Frontal | right wrist pediatric wrist radiograph —

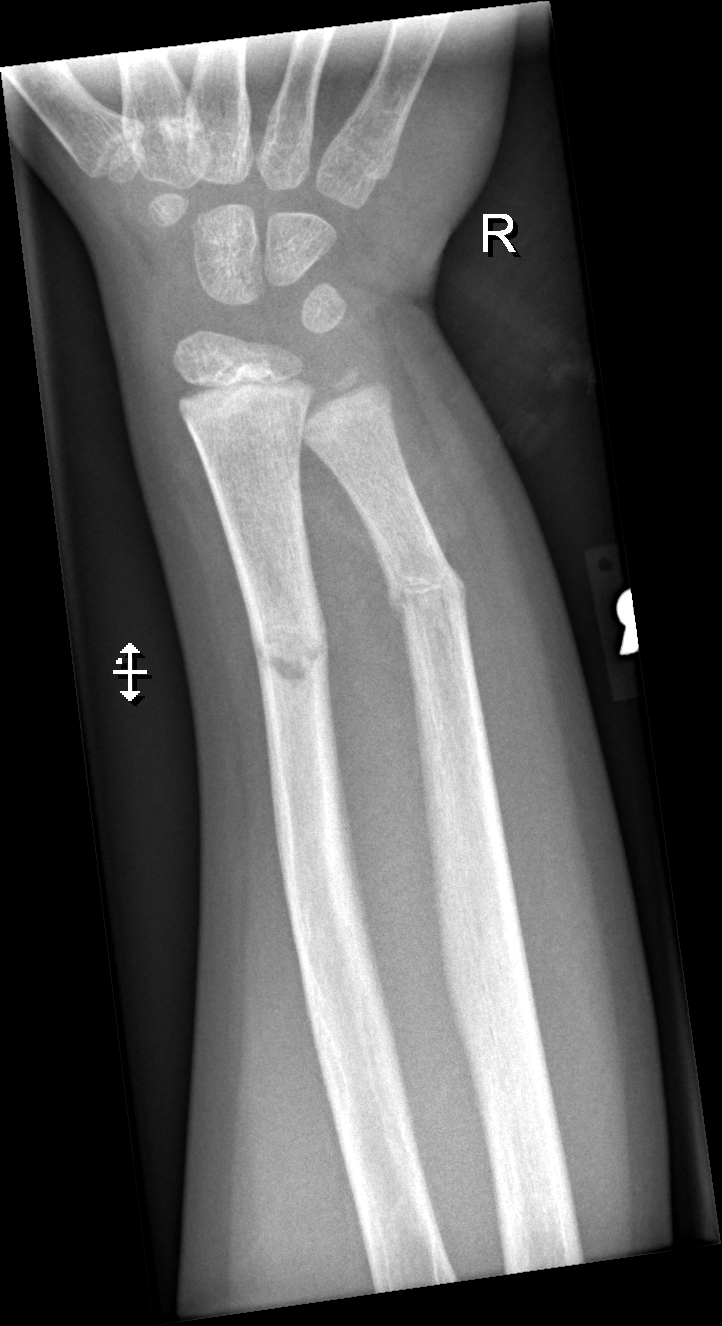

AO code = 22-D/2.1
Fracture = 246,602,338,699
  380,557,472,632